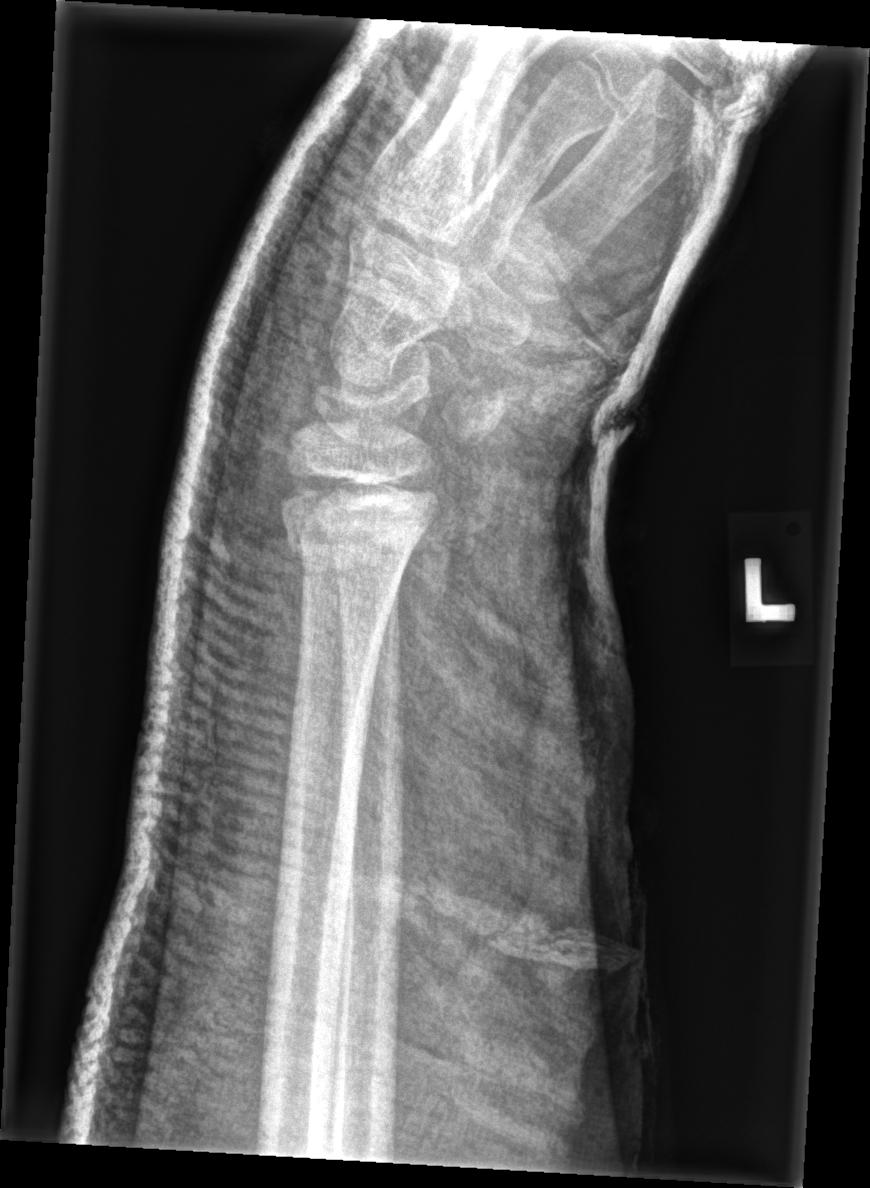

Left wrist radiograph; lateral; cast in situ; image width 125.3 mm
FINDINGS: Fracture classified AO/OTA 23r-E/2.1. Fracture identified at 285 512 417 580.